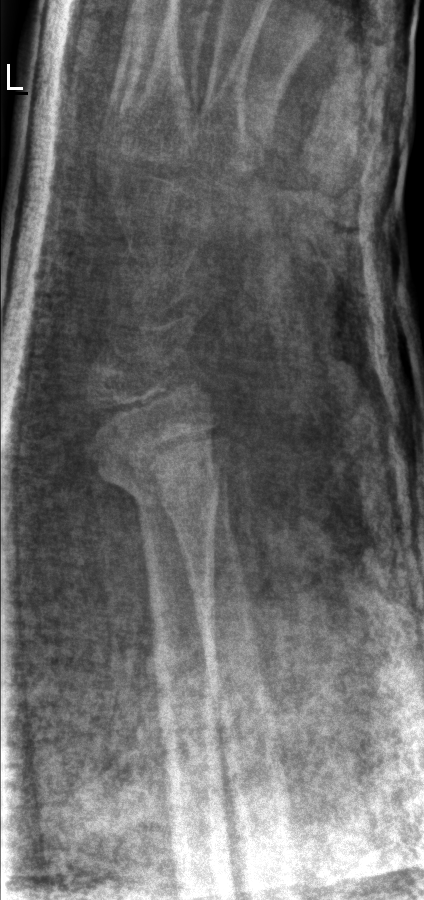

Left pediatric wrist radiograph; lateral view; subsequent exam; imaged through cast; acquired on Siemens:
* Fracture classified AO/OTA 23r-M/3.1; 23u-M/2.1.
* Bone fracture — <92,434>-<227,502>.